Lat projection, R wrist XR, presentation radiograph, equivocal findings, Siemens: 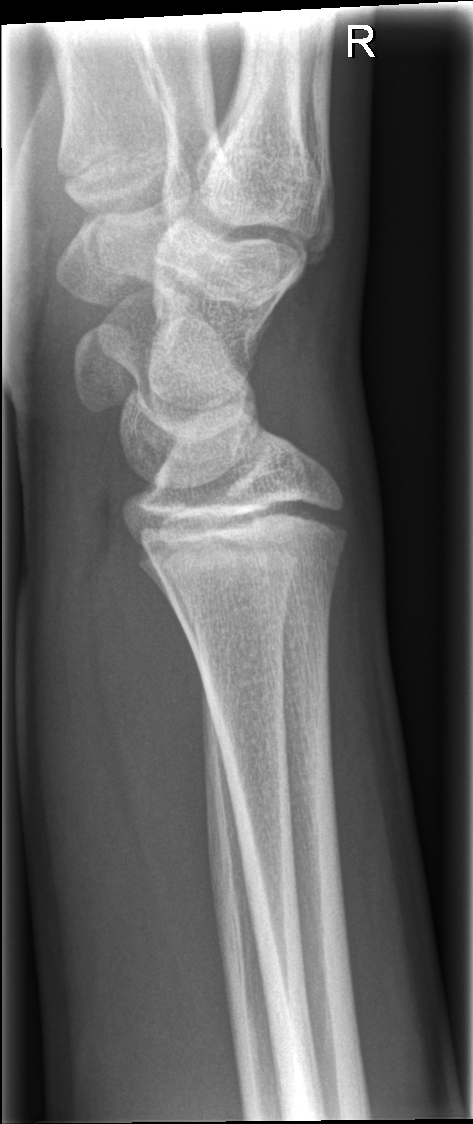
FINDINGS: (boxes as x1,y1,x2,y2 (top-left / bottom-right, pixel units)) Fracture: none labeled. Pronator quadratus fat-pad sign identified at (left=87, top=528, right=215, bottom=972).